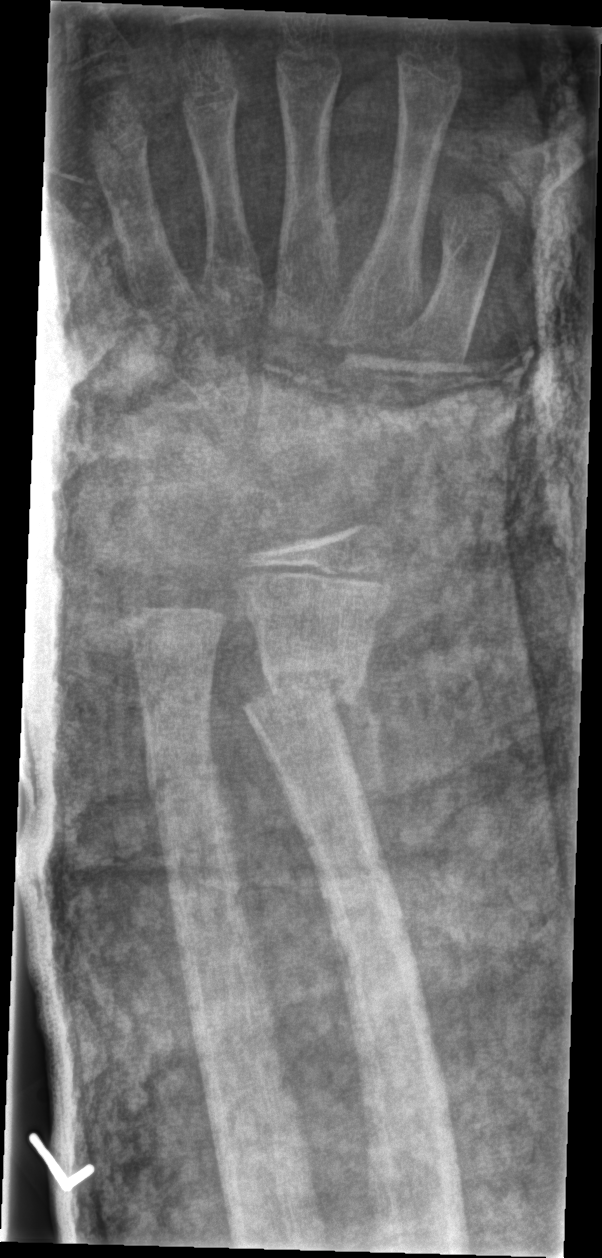

PA | Lt wrist plain film | imaged through cast —
ao: 23r-M/3.1; 23u-M/2.1
fracture: bbox(240, 647, 370, 735), bbox(146, 749, 224, 820)